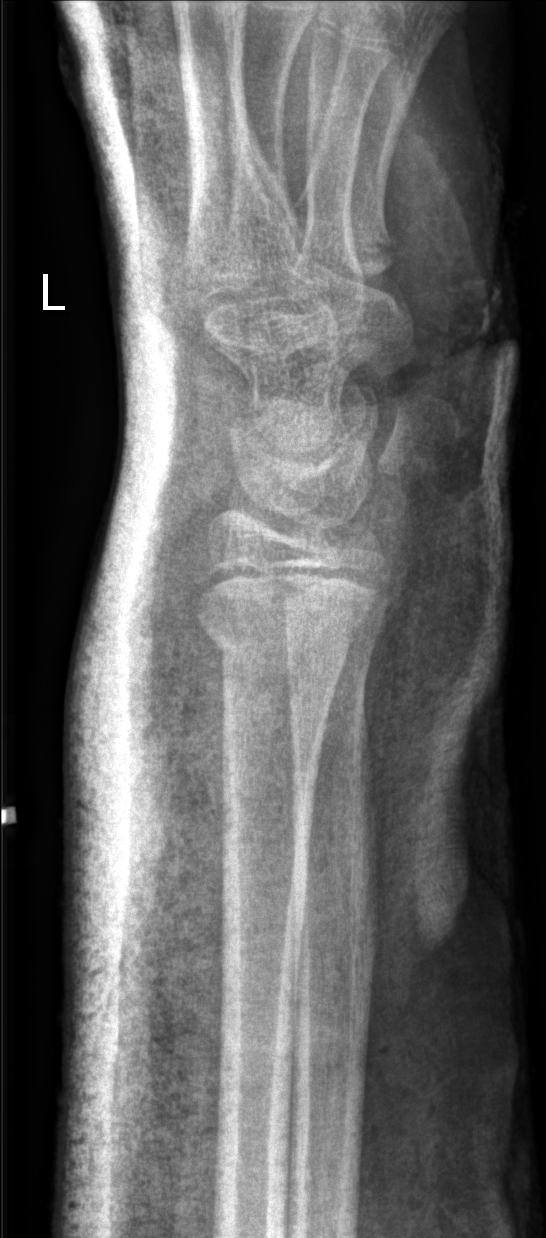 L wrist radiograph, lat, in cast, image 78.6 mm wide.
fracture: 1 @ (194, 597, 360, 693)